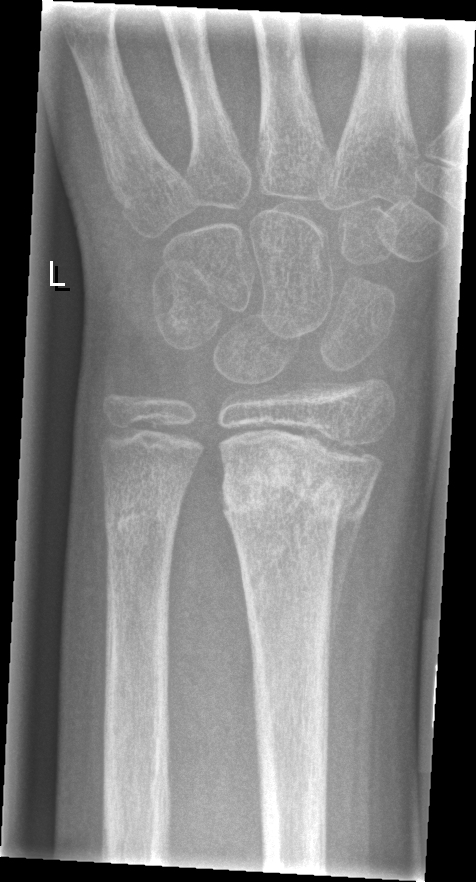

PA view, left wrist pediatric wrist radiograph, follow-up.
(bounding boxes in image-pixel xyxy)
osteopenia = present
periosteal new bone = 1 @ [328, 487, 372, 685]
Fx = 2 @ [218, 444, 375, 544]; [102, 493, 185, 548]
AO/OTA = 23-M/3.1